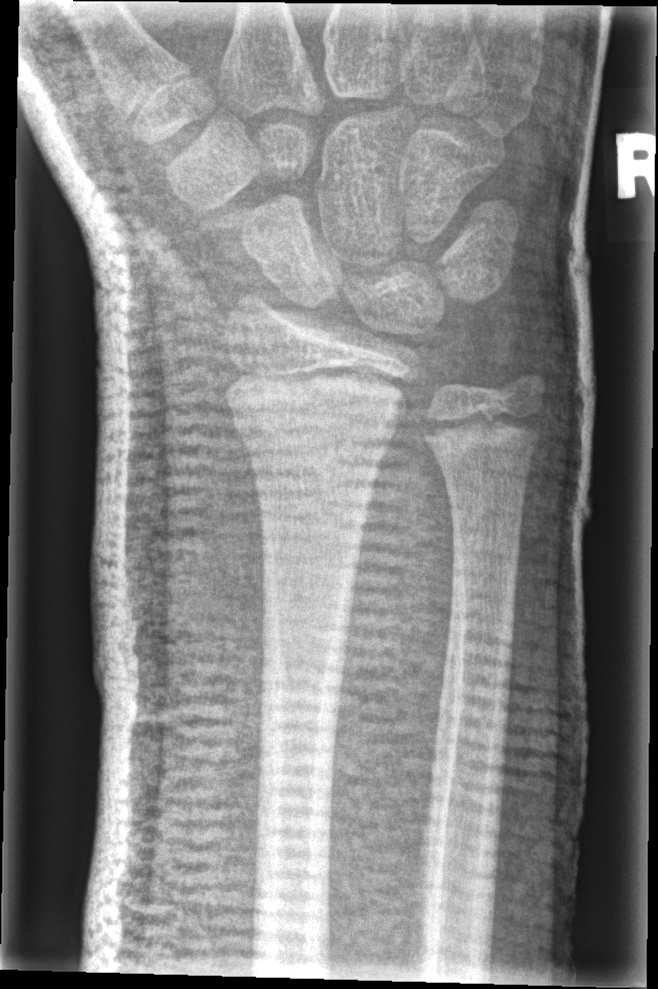

Frontal; right wrist plain radiograph of the wrist; image size 658x989:
Boxes as x1,y1,x2,y2 (top-left / bottom-right, pixel units). Fracture — (229, 377, 408, 444).